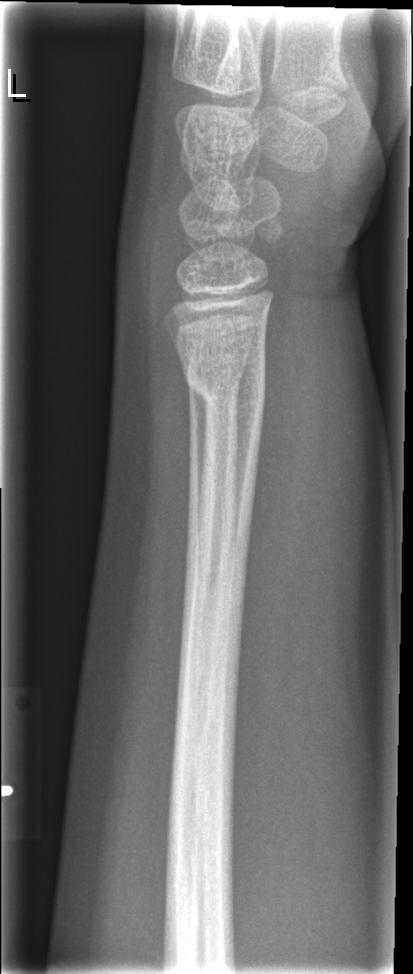

Lat · L wrist X-ray.
- Boxes as x1,y1,x2,y2 (top-left / bottom-right, pixel units).
- Bone fracture: (left=181, top=353, right=268, bottom=427).
- AO/OTA classification: 23-M/2.1.